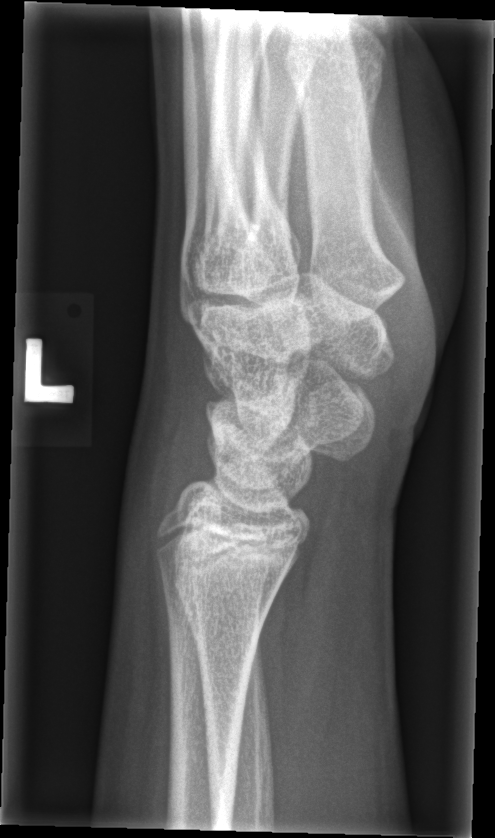
Lateral projection; L wrist XR
Bone fracture = none labeled